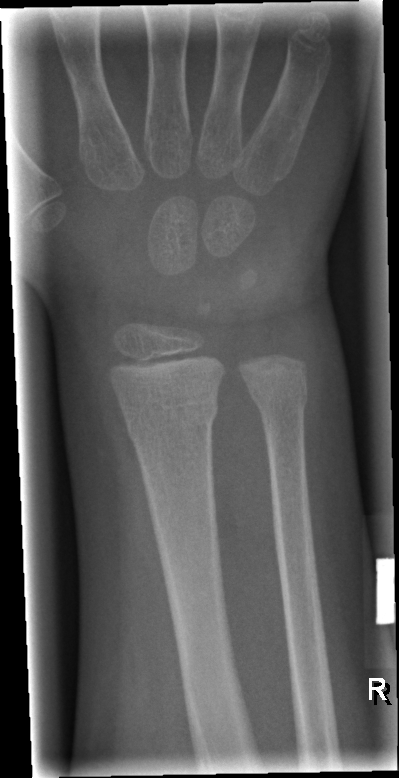 Right wrist plain film, PA projection, acquired on Siemens, image size 399x778:
  # boxes as x1,y1,x2,y2 (top-left / bottom-right, pixel units)
  ao: 23-M/2.1
  fracture: 2 @ (left=124, top=395, right=221, bottom=450); (left=246, top=374, right=313, bottom=422)